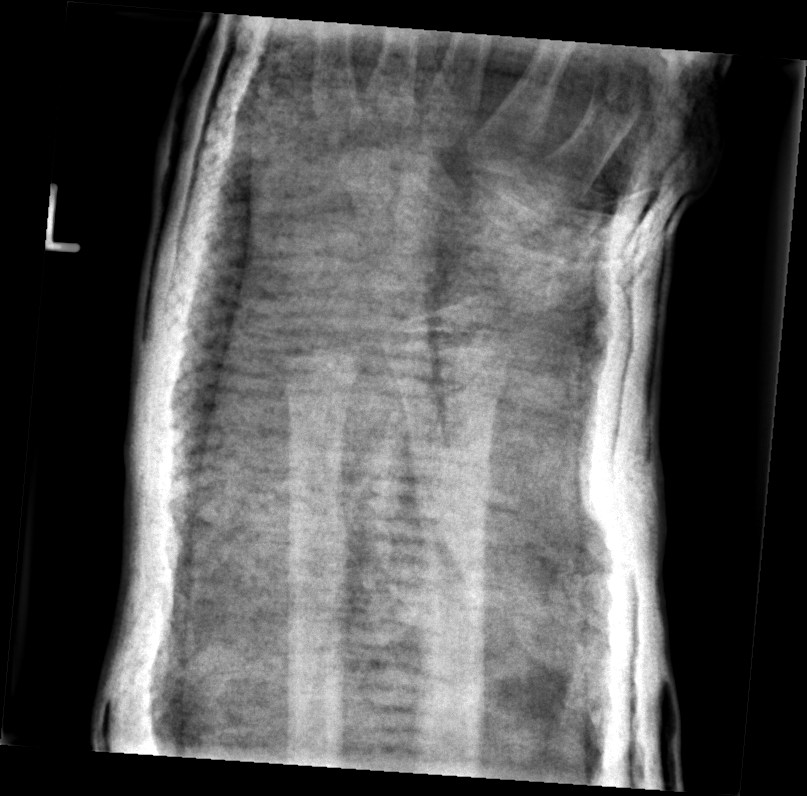

Lt wrist XR, frontal projection, cast in situ, 807x796
* Fracture classified AO/OTA 23r-M/3.1.
* Fracture present but not clearly seen in this view.